Right wrist pediatric wrist radiograph; lat; age 10.2 y, girl; follow-up; detector: Siemens:

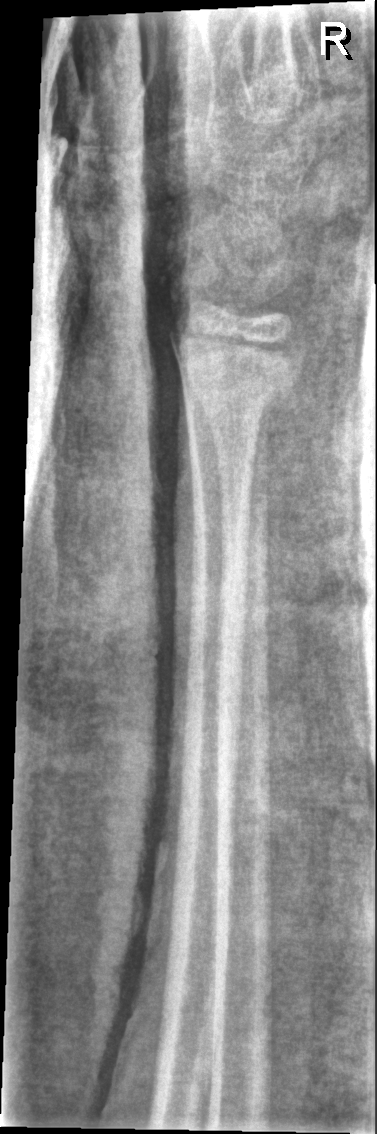

{"fracture": "1 @ <175,332>-<304,423>", "ao": "23r-M/2.1"}